Frontal | left wrist XR | follow-up | cast present:
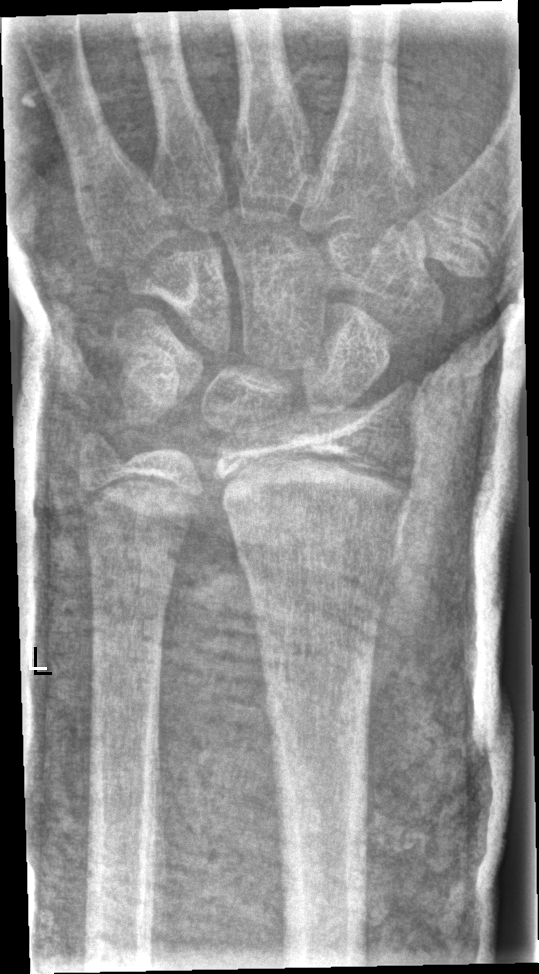

Bounding boxes in image-pixel xyxy.
AO code 23r-M/3.1.
Fracture — <231,530>-<400,611>.